Right wrist X-ray, frontal projection, age 4 y, female, initial study, image 68.5 mm wide, 476 x 957 px.
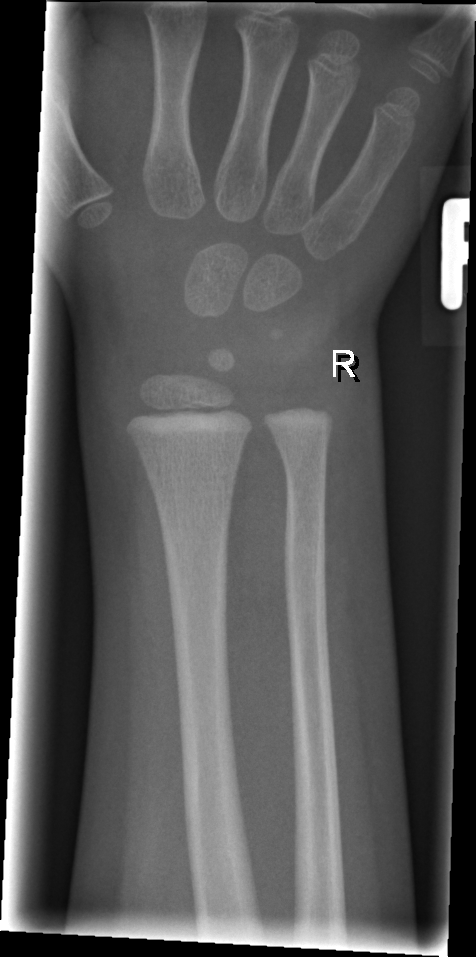
fracture = none labeled